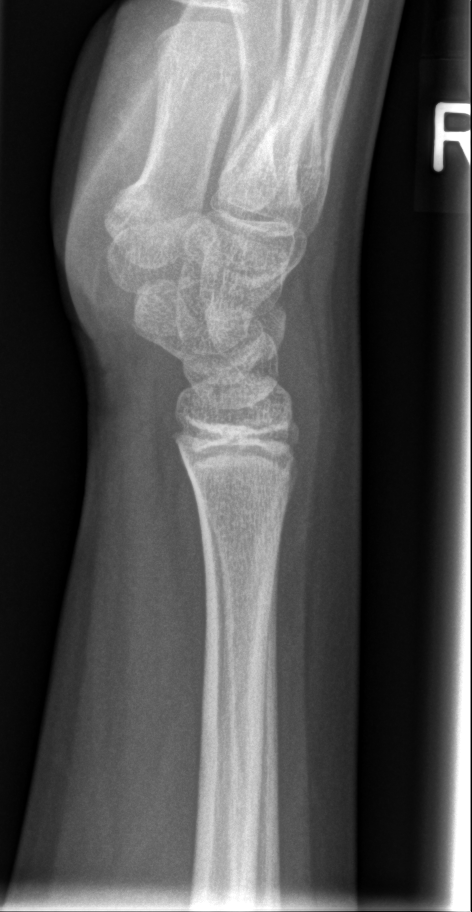
Right wrist plain radiograph of the wrist | lateral view | girl, 11 yo | presentation radiograph | Siemens | 472x912:
No Fx annotated.